Left wrist pediatric wrist radiograph | frontal view | 12.8-year-old boy | equivocal findings | Siemens
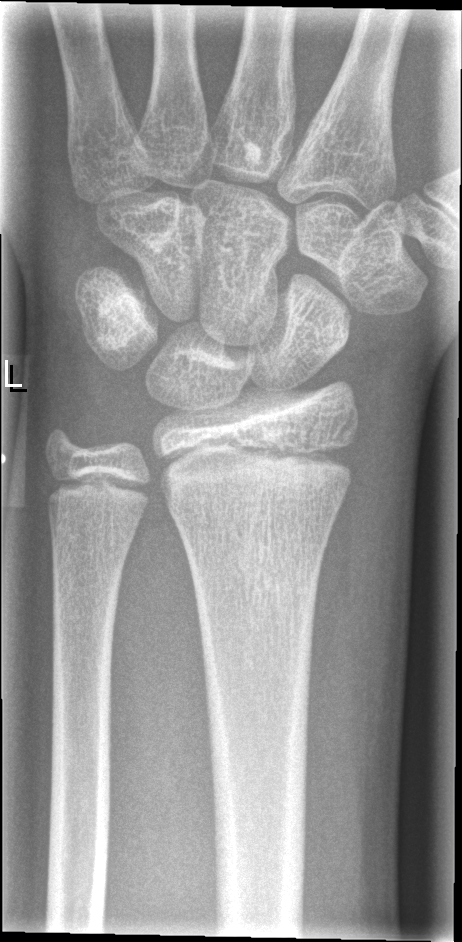 (bounding boxes in image-pixel xyxy)
AO classification: 23r-E/1
Fracture: present but not clearly seen in this view
Osseous anomaly: 1 @ (240, 136, 263, 169)